AP projection | Rt plain radiograph of the wrist | age 6.7 y, female | in cast 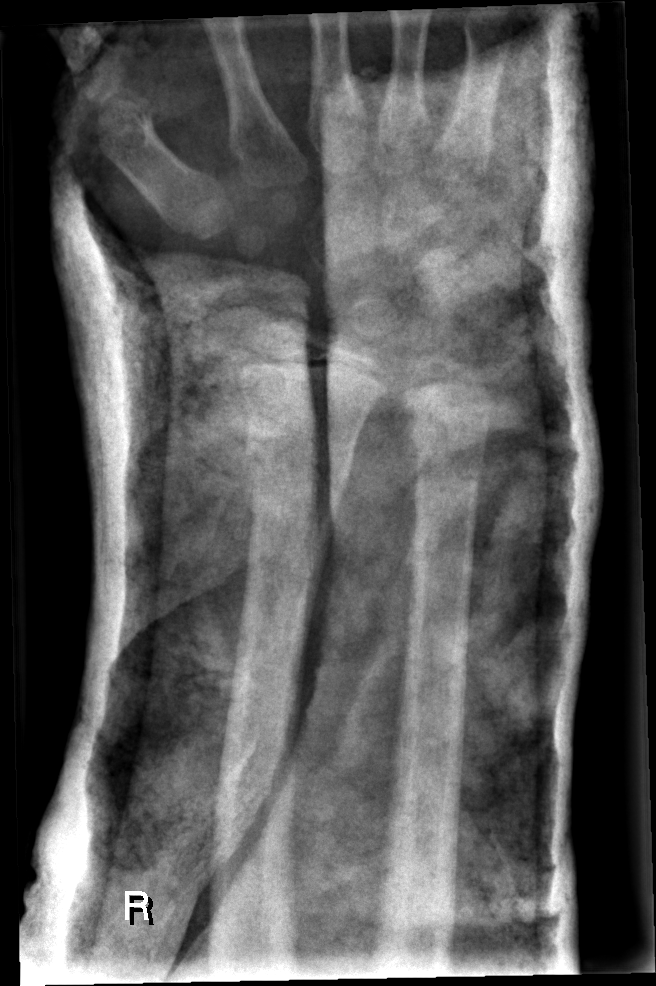

Bone fracture identified at 238 430 347 541 | 405 413 492 480. AO code 23-M/3.1.